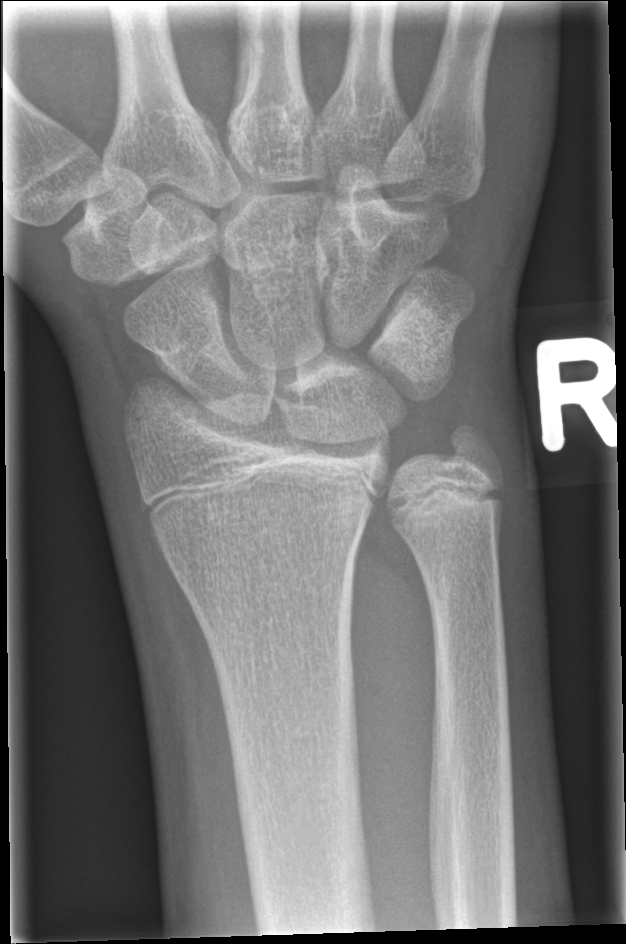 PA view | Rt wrist X-ray | male, 15.1 yo | presentation radiograph | acquired on Siemens.
Findings: No Fx annotated.